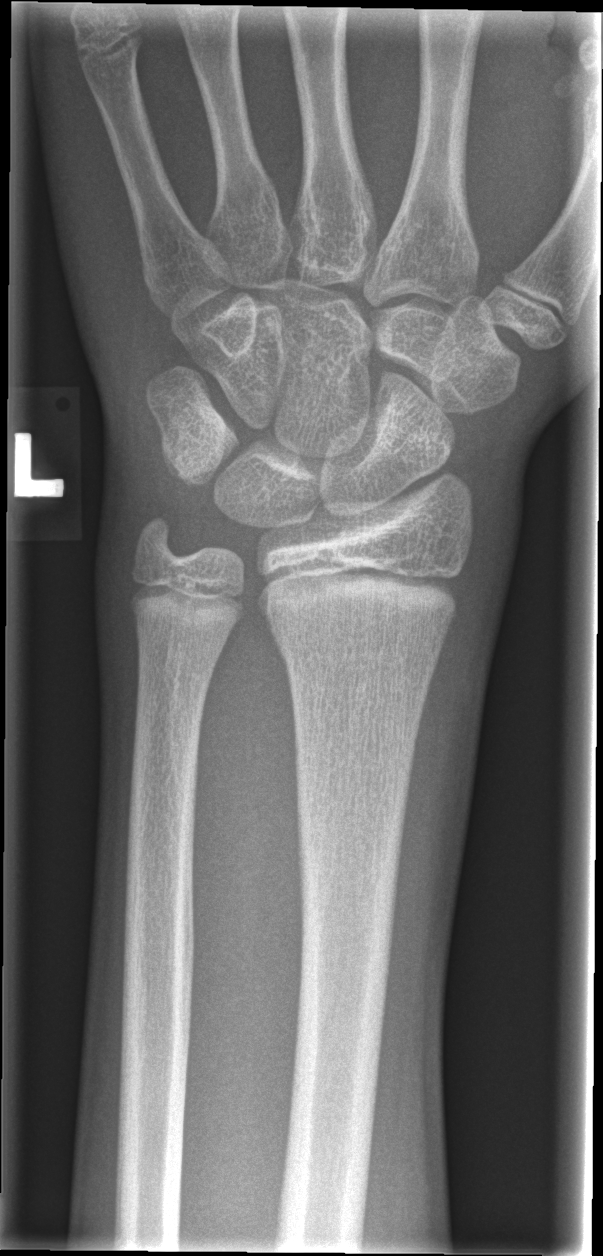
Left plain radiograph of the wrist; PA/AP view; 13.3y M; index exam; findings marked uncertain by the reading radiologist; acquired on Siemens; 603x1256
Fx: none.